Lateral, left wrist XR, image size 535x1182: 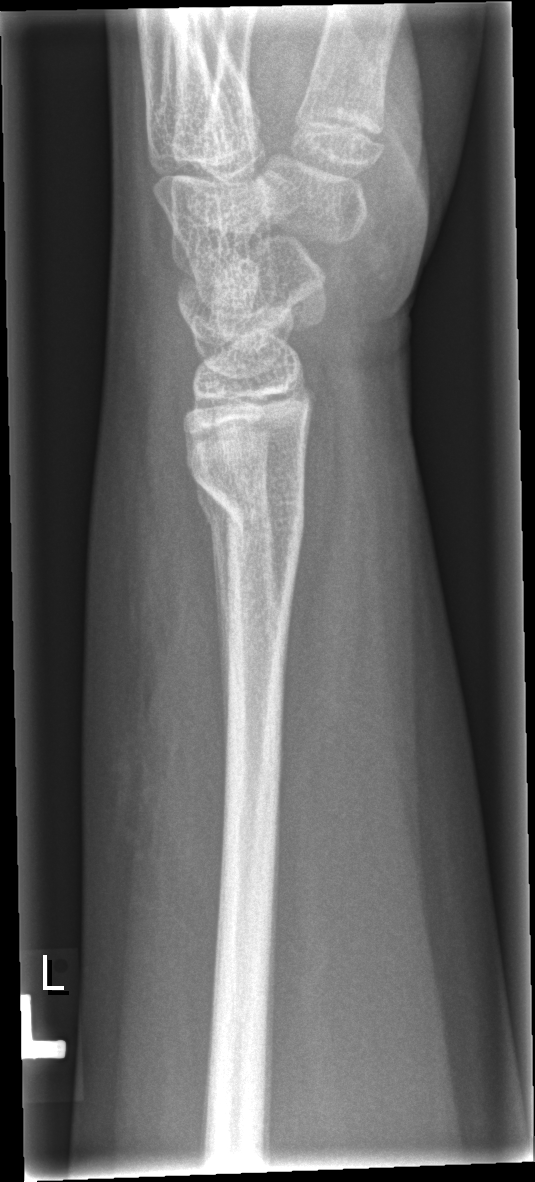 Findings: (bounding boxes in image-pixel xyxy) AO/OTA classification: 23-M/2.1. One Fx at <191,470>-<307,544>.